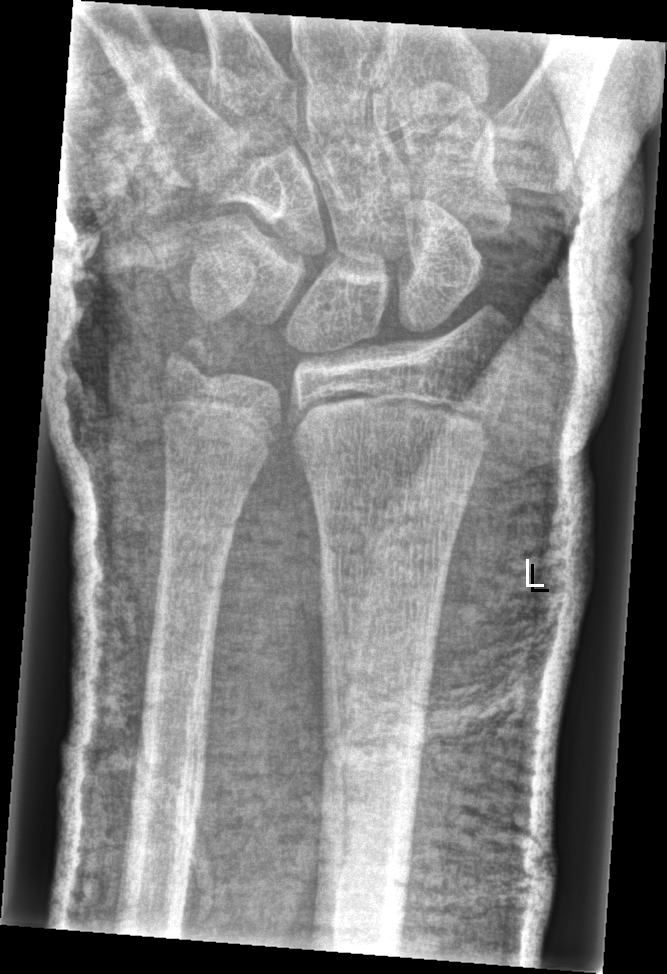
Lt wrist X-ray | posteroanterior view | pediatric patient (girl, age 13) | follow-up | cast present —
Fx = (left=162, top=329, right=223, bottom=389)
AO/OTA = 23r-E/2.1; 23u-E/7